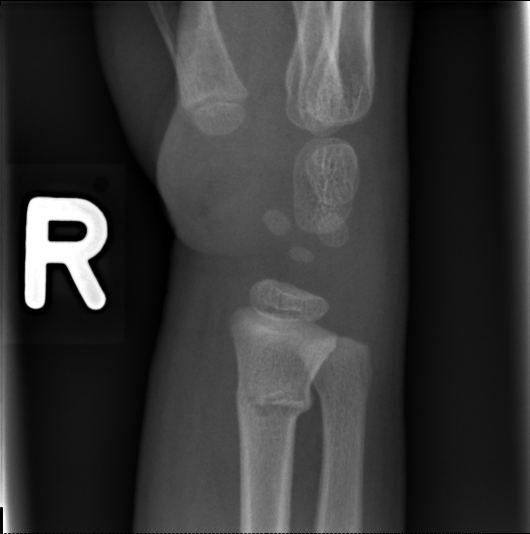

Right wrist plain film; lateral projection; 3.8y F:
  # boxes as x1,y1,x2,y2 (top-left / bottom-right, pixel units)
  fracture: [233, 376, 314, 425]; [312, 360, 377, 404]
  ao: 23-M/2.1